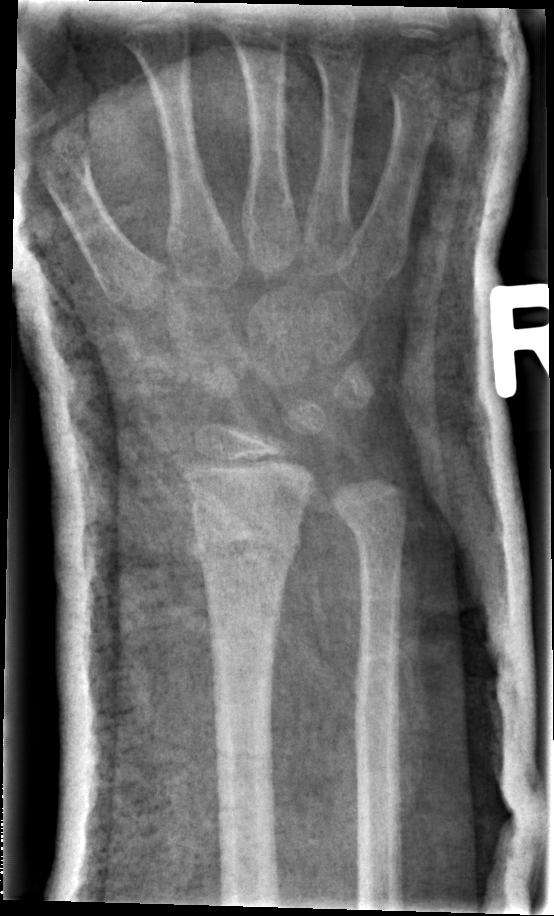

Posteroanterior view | R wrist X-ray | age 5.9 y, female | subsequent exam | in cast
• Boxes as x1,y1,x2,y2 (top-left / bottom-right, pixel units).
• Fractures — [x1=189, y1=509, x2=303, y2=577], [x1=342, y1=507, x2=410, y2=546].
• AO/OTA classification: 23-M/2.1.